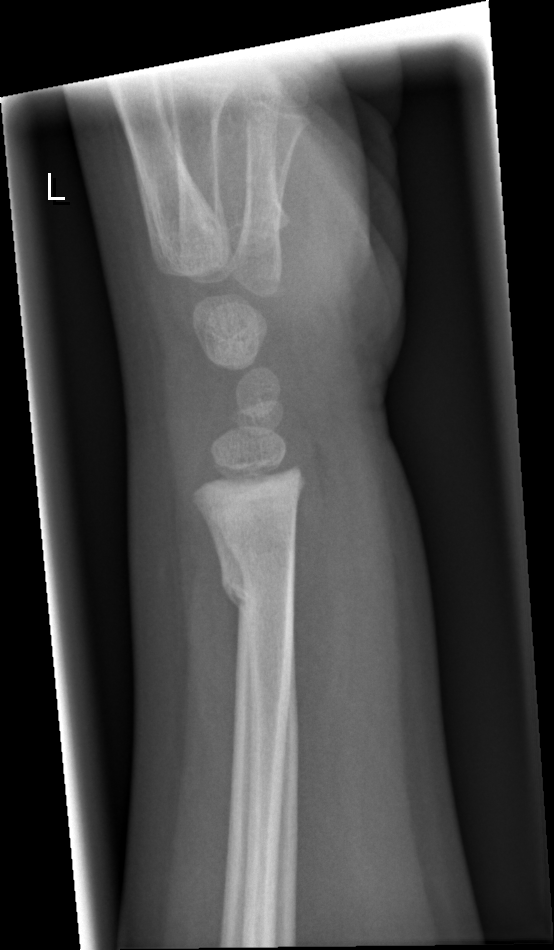

L wrist radiograph, lat projection, 3.9y M, subsequent exam, acquired on Siemens:
{"_coords": "coordinates are [x1, y1, x2, y2] in image pixels", "pronatorsign": "(294, 469, 349, 758)", "fracture": "(218, 572, 299, 624)"}